Frontal projection · left wrist pediatric wrist radiograph · 7.5-year-old boy · imaged through cast · image size 678x841:

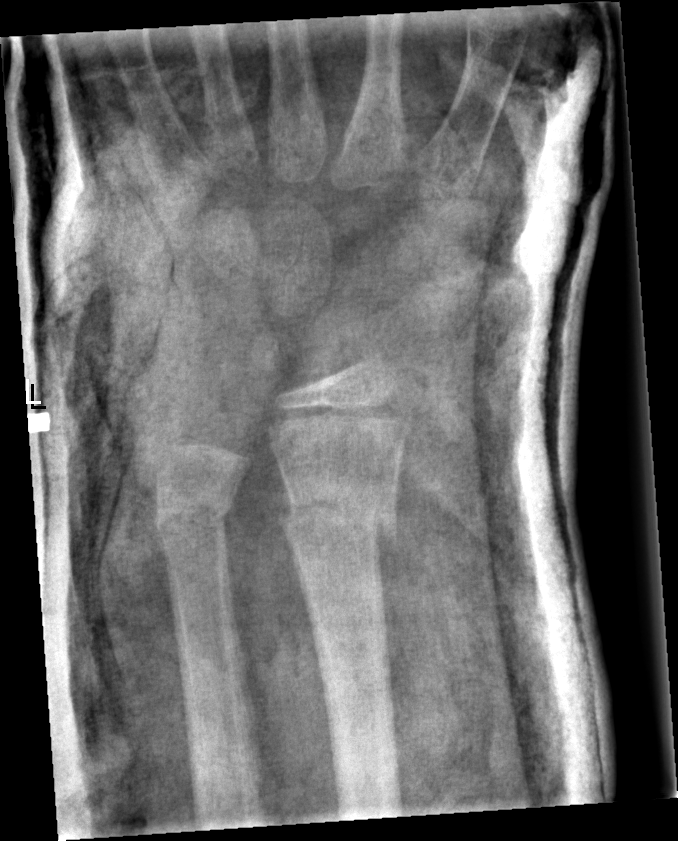

(coordinates are [x1, y1, x2, y2] in image pixels)
AO/OTA = 23-M/3.1
Bone fracture = 2 @ 277 473 402 553; 151 494 237 548